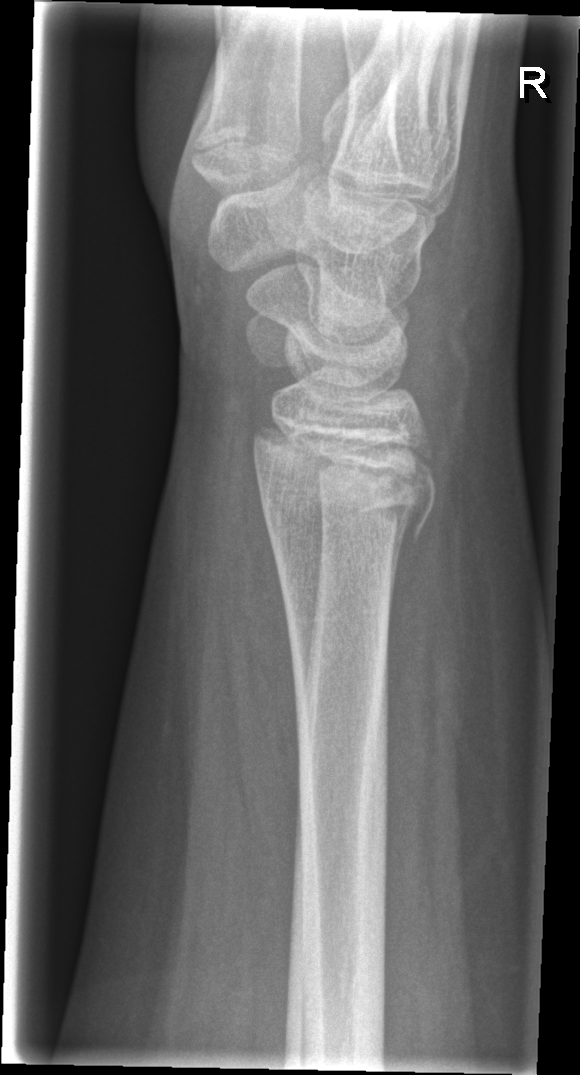
Rt wrist XR; lat; 12.1-year-old male; image width 83.5 mm
FINDINGS — One pronator quadratus fat-pad sign at 219,405,316,823. Soft-tissue finding identified at 367,379,544,844. One fracture at 260,442,440,552.